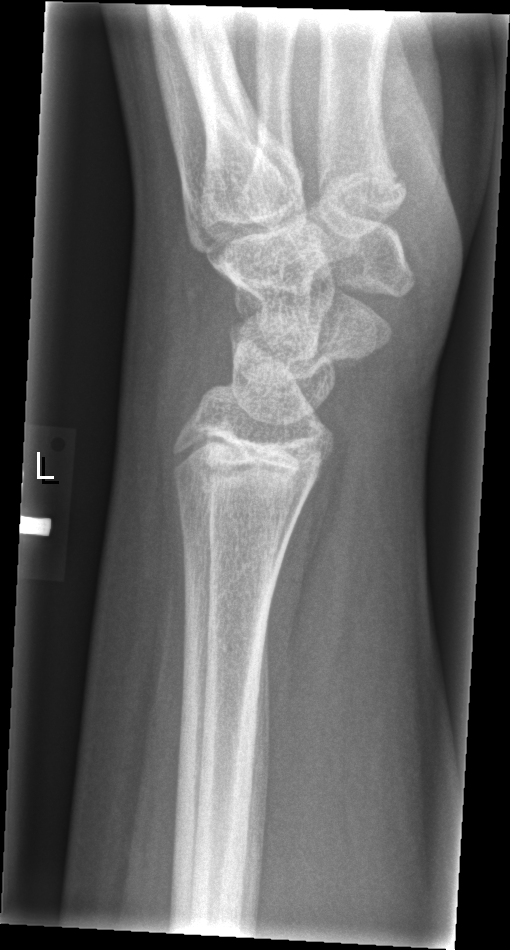

Lat view; left wrist radiograph; girl, 12.3 yo; presentation radiograph; Siemens —
FINDINGS — No fracture labeled.